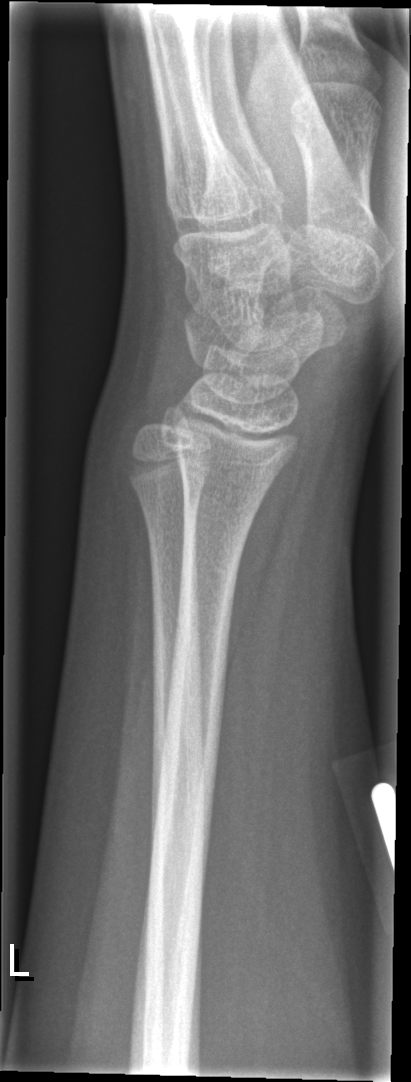
Left wrist radiograph, lateral view, image 59.2 mm wide
- Fracture: none labeled.